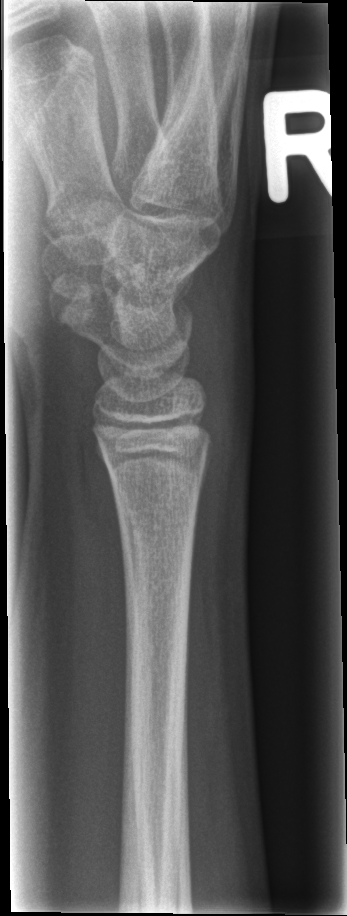
Lat projection | right wrist radiograph | pediatric patient (girl, age 10.9) | initial study
{"fracture": "none labeled"}